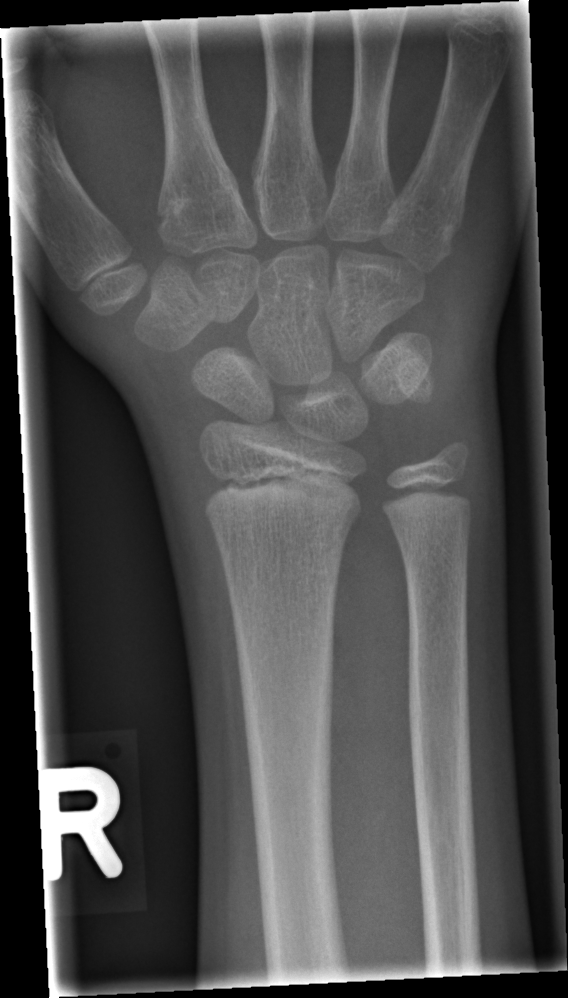

Posteroanterior | right wrist X-ray | girl, 9 yo —
No fracture annotation.